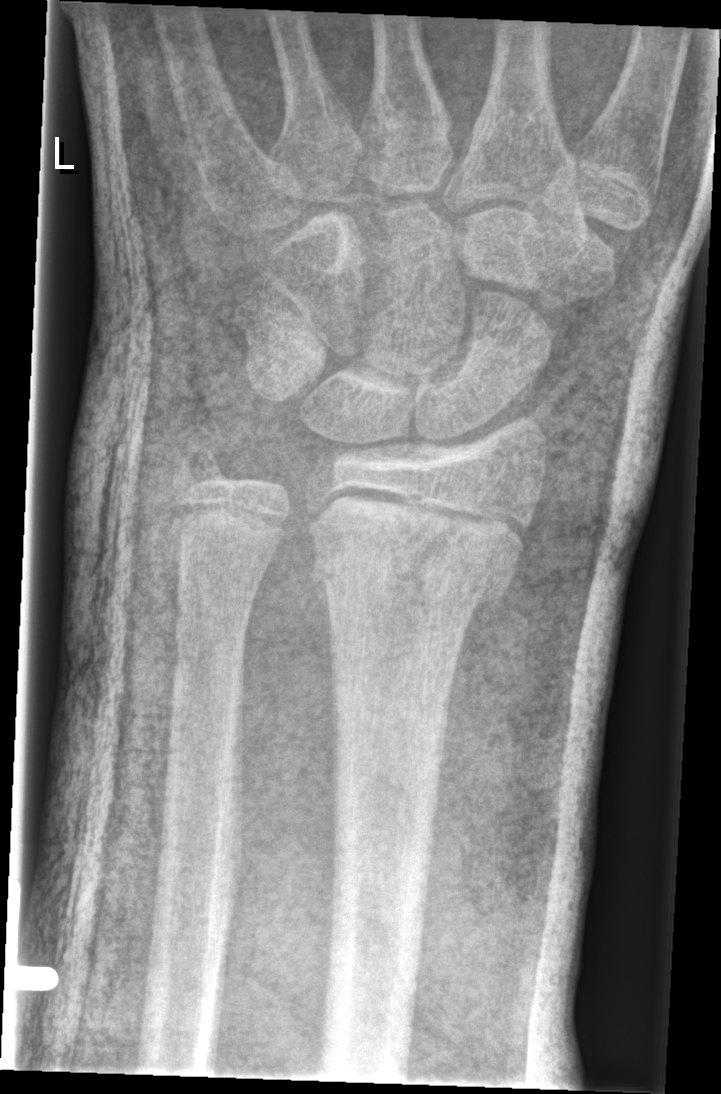

L plain radiograph of the wrist · PA/AP projection · 14-year-old boy · subsequent exam · cast present · 721 by 1094 pixels —
  fracture: [307, 514, 525, 617]
  ao: 23r-M/3.1; 23u-E/7